L wrist radiograph | lateral view 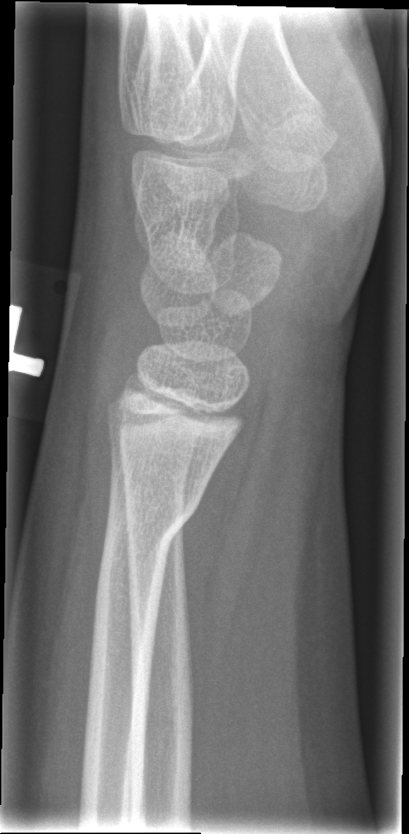
(bounding boxes in image-pixel xyxy)
AO code: 23r-M/2.1
Bone fracture: 1 @ (99, 482, 204, 582)